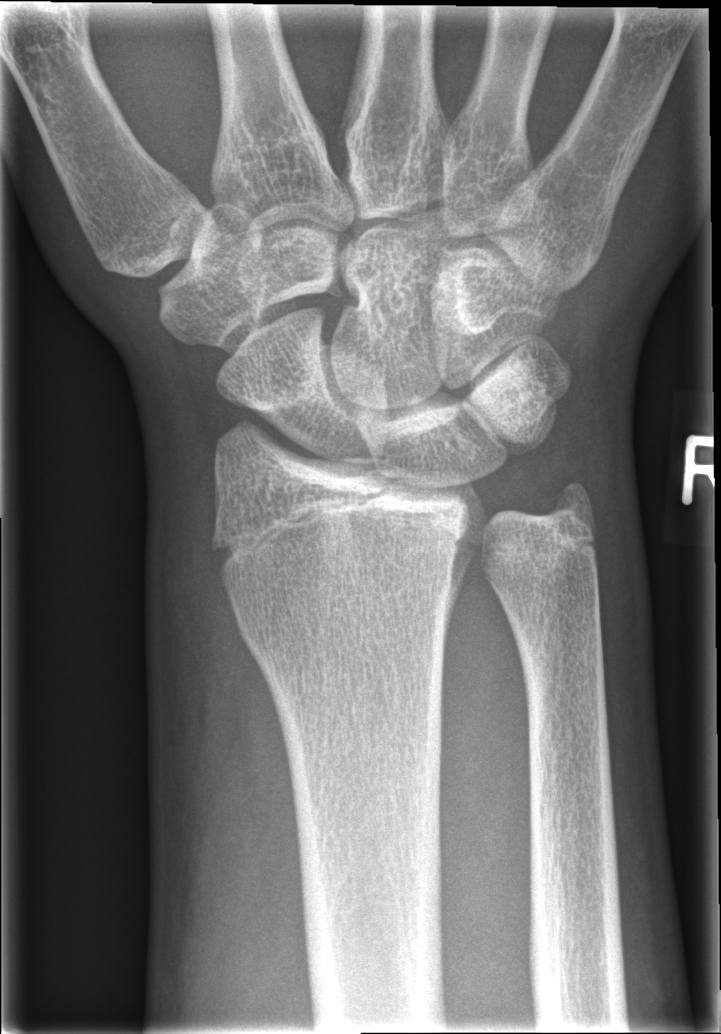 R wrist plain film | frontal view | male, 17 yo.
Fx: present but not clearly seen in this view.